AP projection, left wrist X-ray, image size 732x1568 — 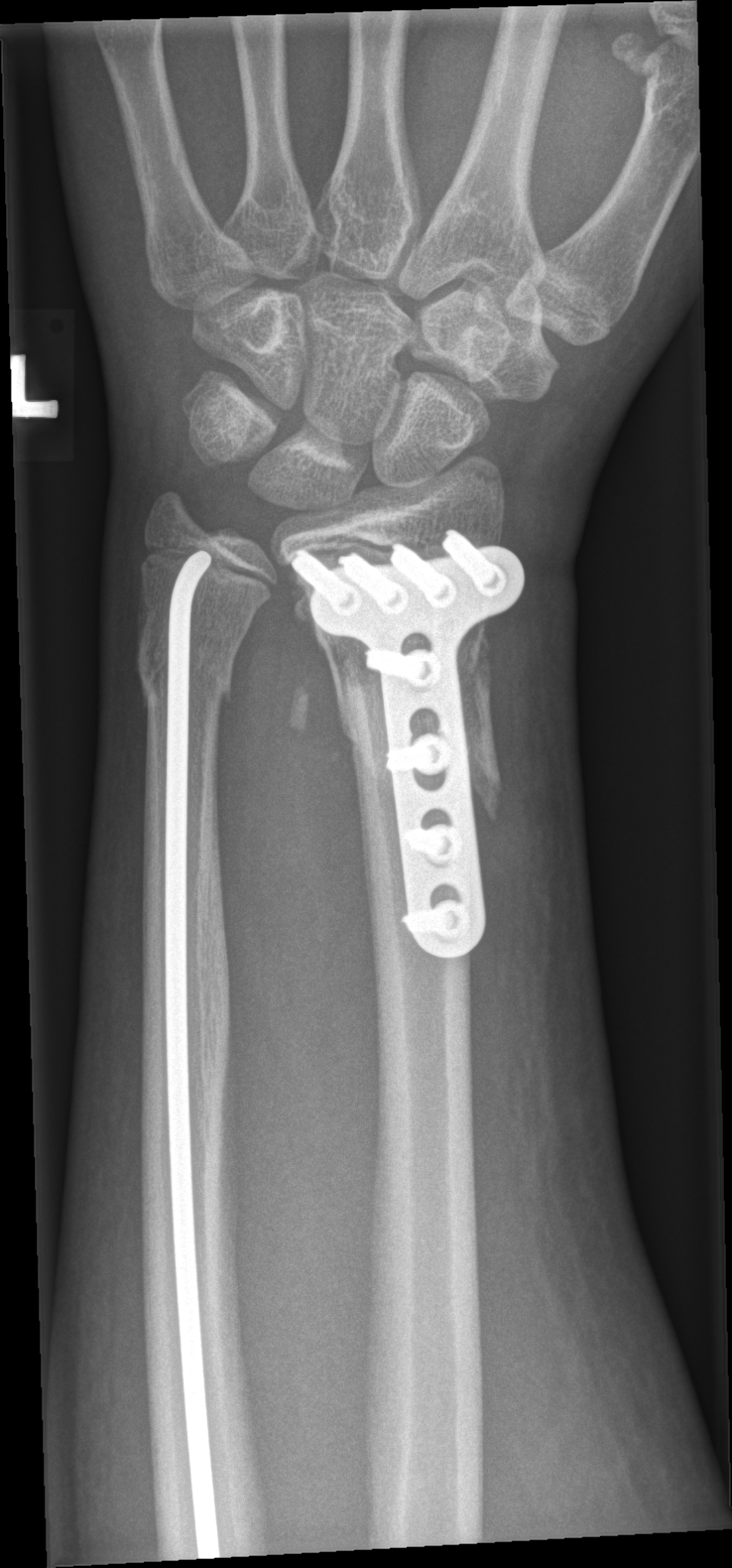 Metallic hardware — bbox(296, 536, 516, 958); bbox(168, 556, 225, 1564). AO code 23r-M/3.1; 23u-M/2.1. Fractures — bbox(293, 549, 516, 827) bbox(130, 607, 251, 717).